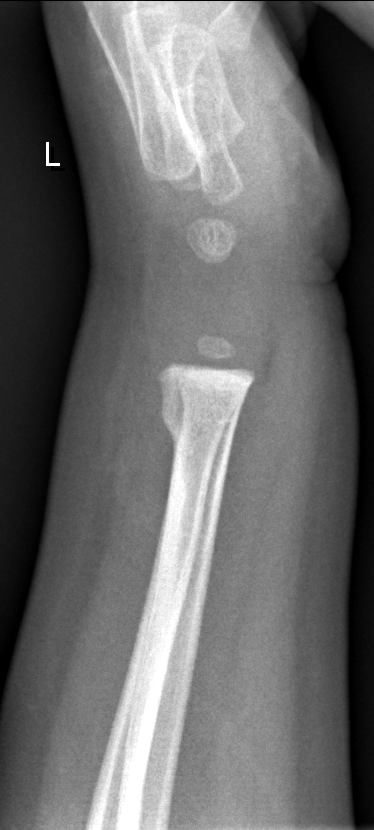

Lateral view, Lt pediatric wrist radiograph, age 1.6 y, male, index exam
(boxes as x1,y1,x2,y2 (top-left / bottom-right, pixel units))
Fx = 1 @ (left=155, top=391, right=243, bottom=457)
AO classification = 23-M/2.1
soft-tissue swelling = 1 @ (left=46, top=341, right=162, bottom=566)